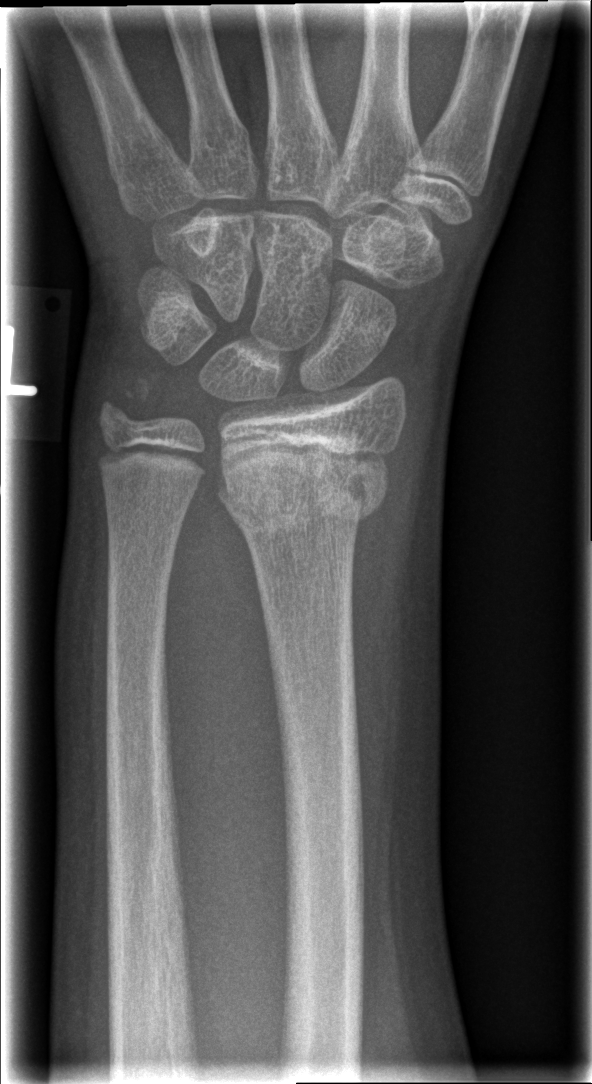
L wrist X-ray | PA | 592x1084.
Bone fractures — 215,440,391,538 | 96,370,164,427. AO code 23r-E/2.1, 23u-E/7.